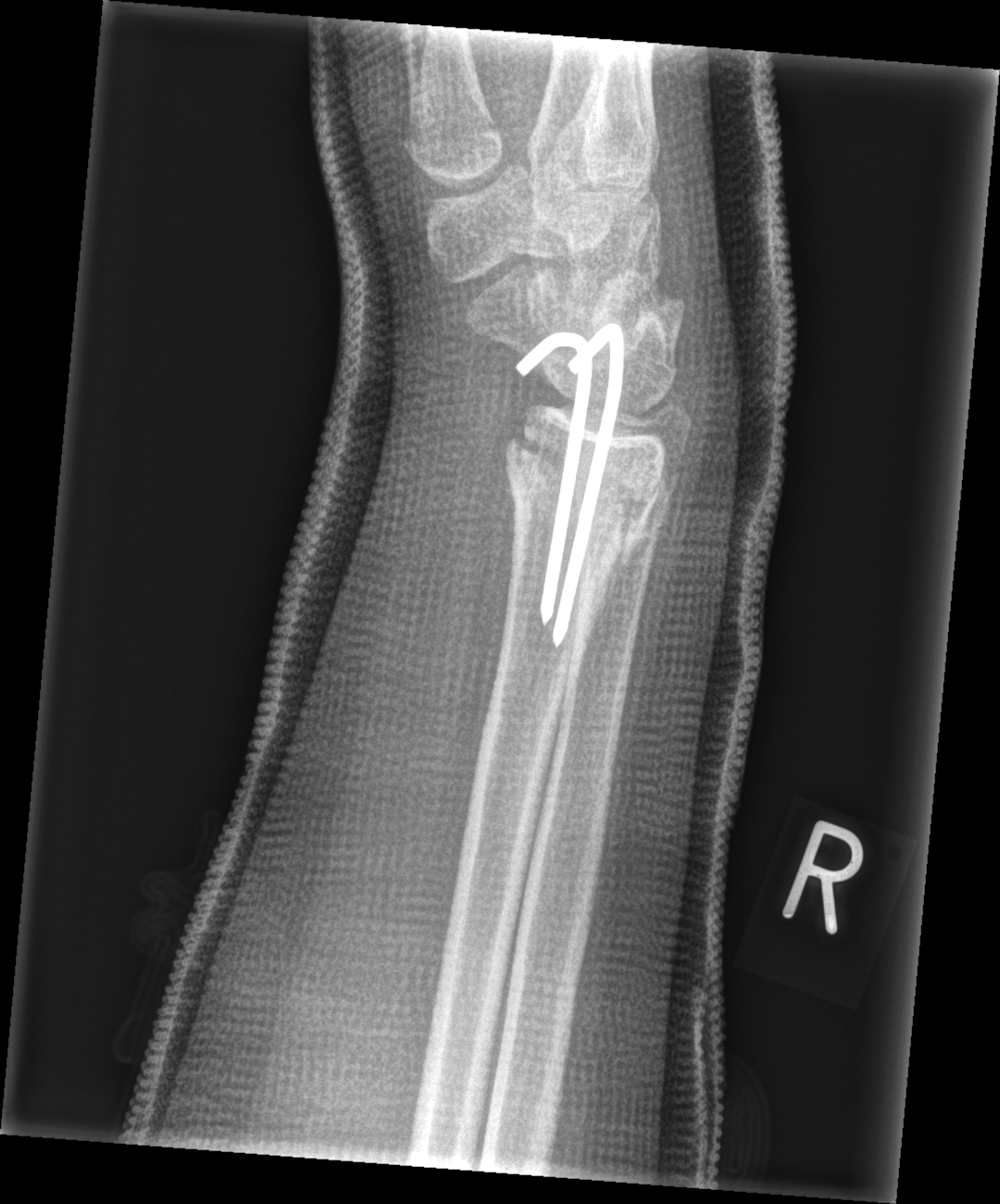 Lat projection · right plain radiograph of the wrist · follow-up study:
  # pixel coordinates, top-left origin, xyxy
  ao: 23r-M/3.1; 23u-E/7
  fracture: 1 @ <499,406>-<664,609>
  metal: <517,321>-<625,650>